Right wrist X-ray · PA/AP view · cast in situ
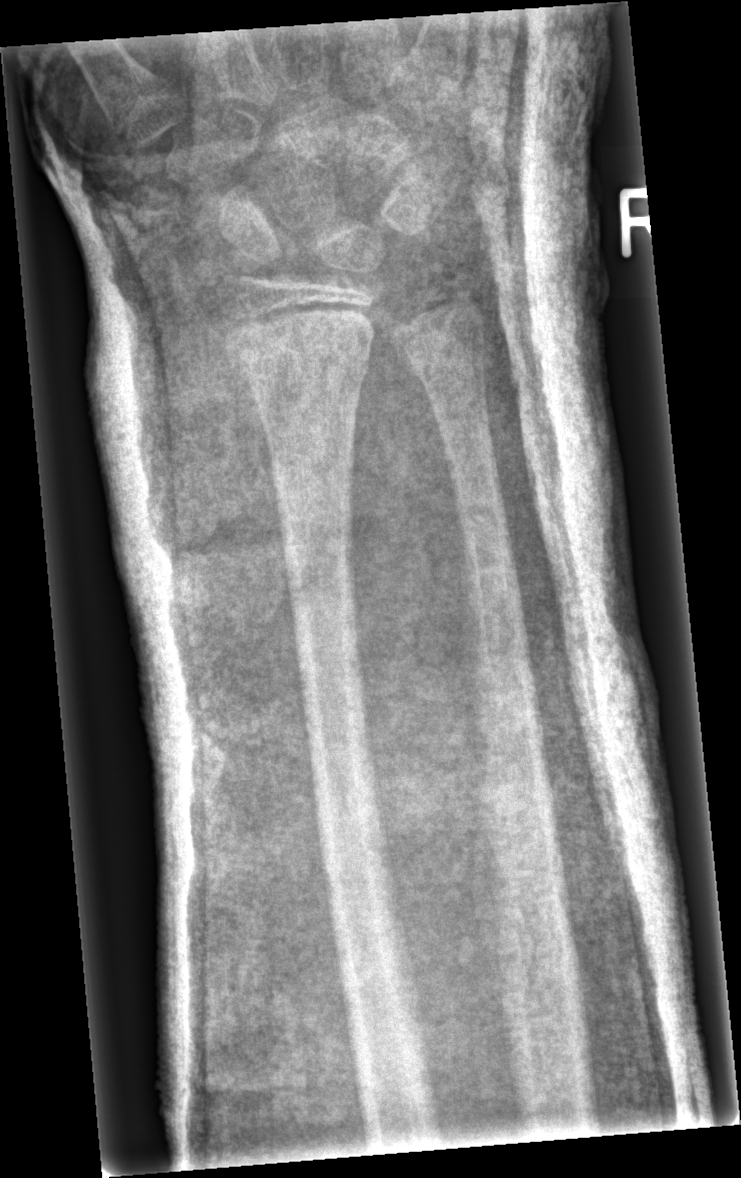 Findings: AO code 23r-M/2.1. Bone fracture identified at <234,330>-<373,390>.